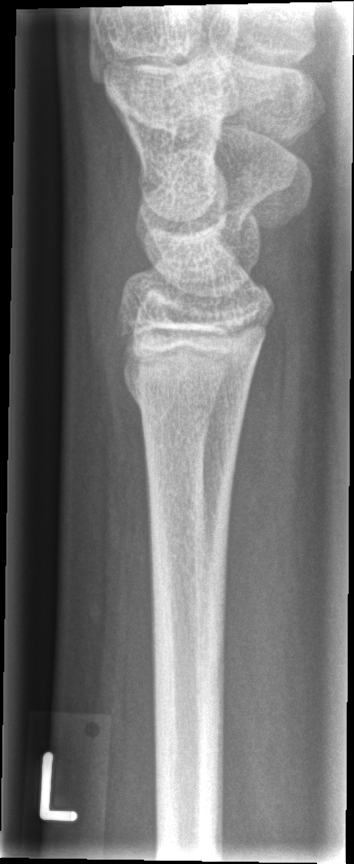

Lat projection · Lt pediatric wrist radiograph · 354 x 864 px
FINDINGS: Fracture identified at (left=122, top=368, right=255, bottom=438).